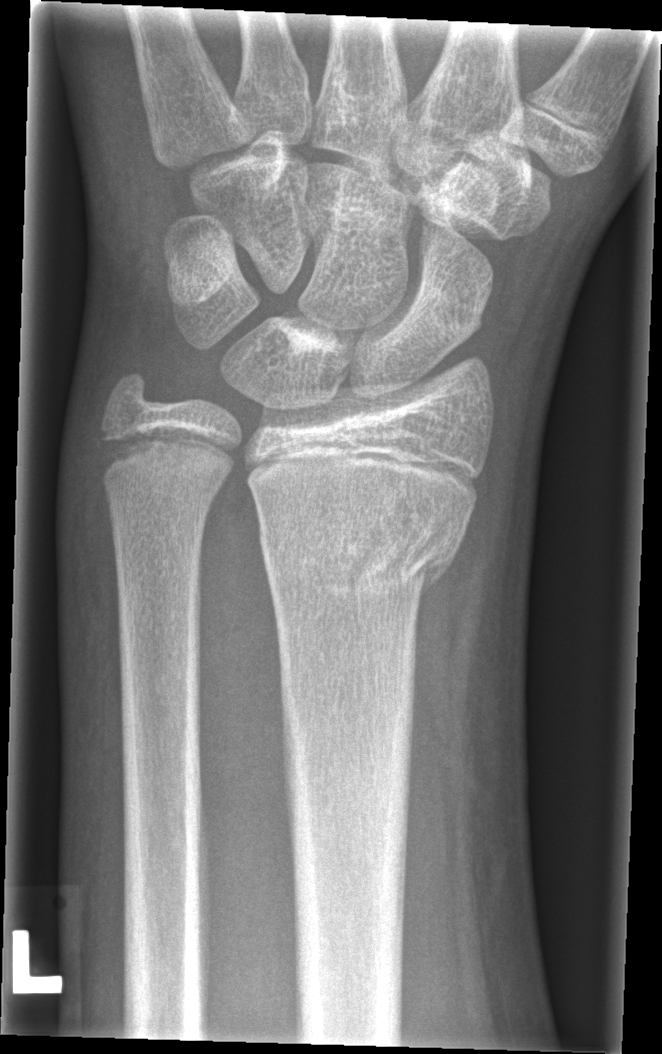 Lt plain radiograph of the wrist; PA/AP
(boxes as x1,y1,x2,y2 (top-left / bottom-right, pixel units))
AO/OTA = 23r-M/3.1; 23u-E/2.1
bone fracture = 2 @ 258 491 471 616
  89 413 243 494